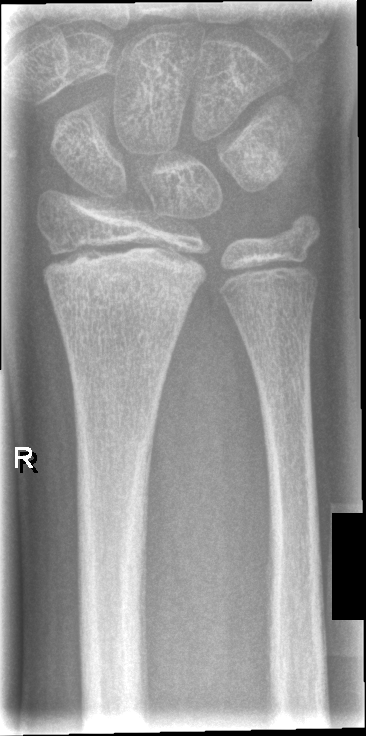
Right wrist pediatric wrist radiograph · AP —
AO/OTA classification: 23r-E/2.1; 23u-E/7. Fx identified at [x1=43, y1=243, x2=209, y2=316] [x1=283, y1=209, x2=324, y2=254].